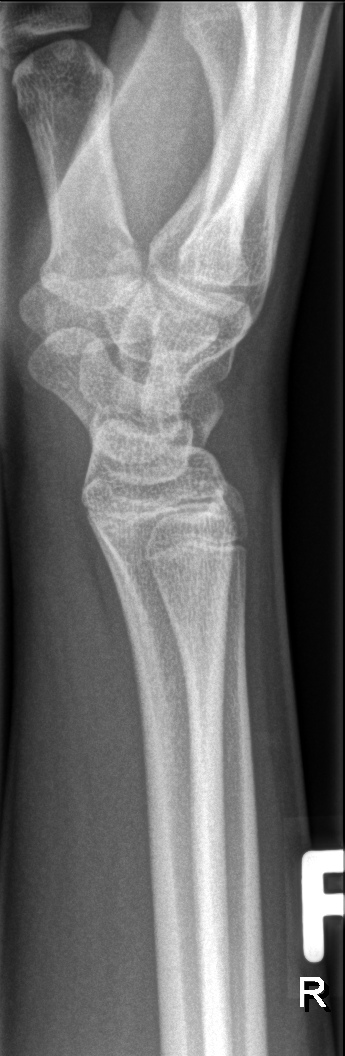 Right wrist radiograph | lateral view | age 14.1 y, female:
Q: Is there a fracture?
A: No Fx annotated